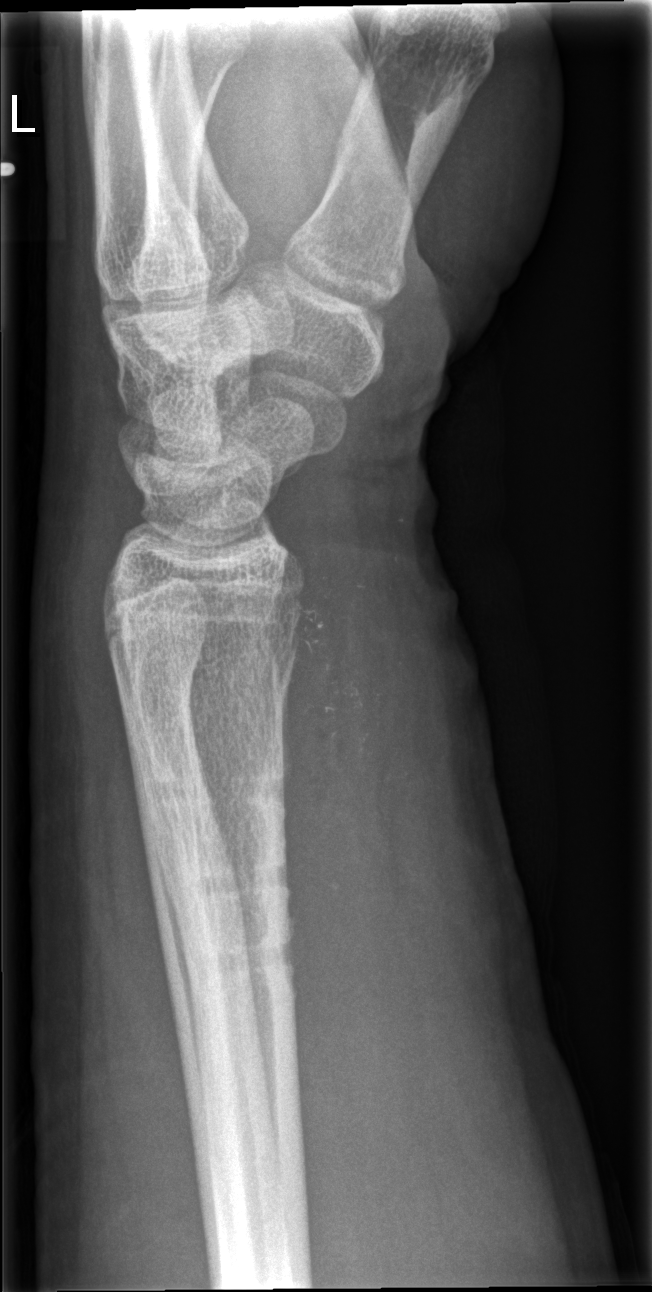

Lateral projection · Lt wrist radiograph · 15.7y M · follow-up study.
fracture: present but not clearly seen in this view
AO/OTA: 23u-E/7
bone variant: 98 566 288 637
  136 756 291 813
  173 851 297 902
  185 934 300 984
soft tissue abnormality: 289 492 435 1057